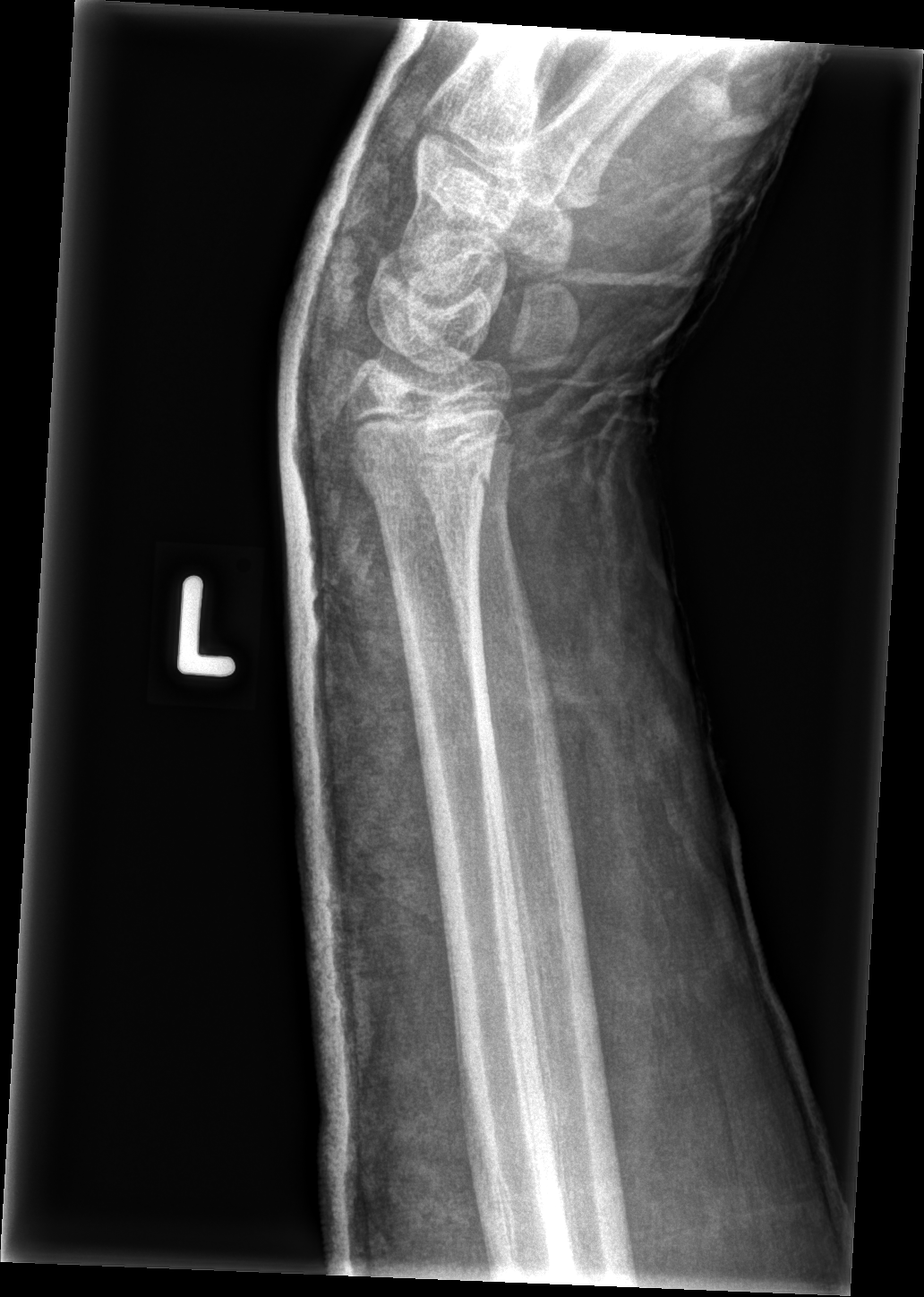 Lateral | left wrist plain radiograph of the wrist | acquired on Siemens —
{"_coords": "bounding boxes in image-pixel xyxy", "ao": "23r-M/2.1; 23u-E/7", "fracture": "(left=351, top=447, right=494, bottom=507)"}